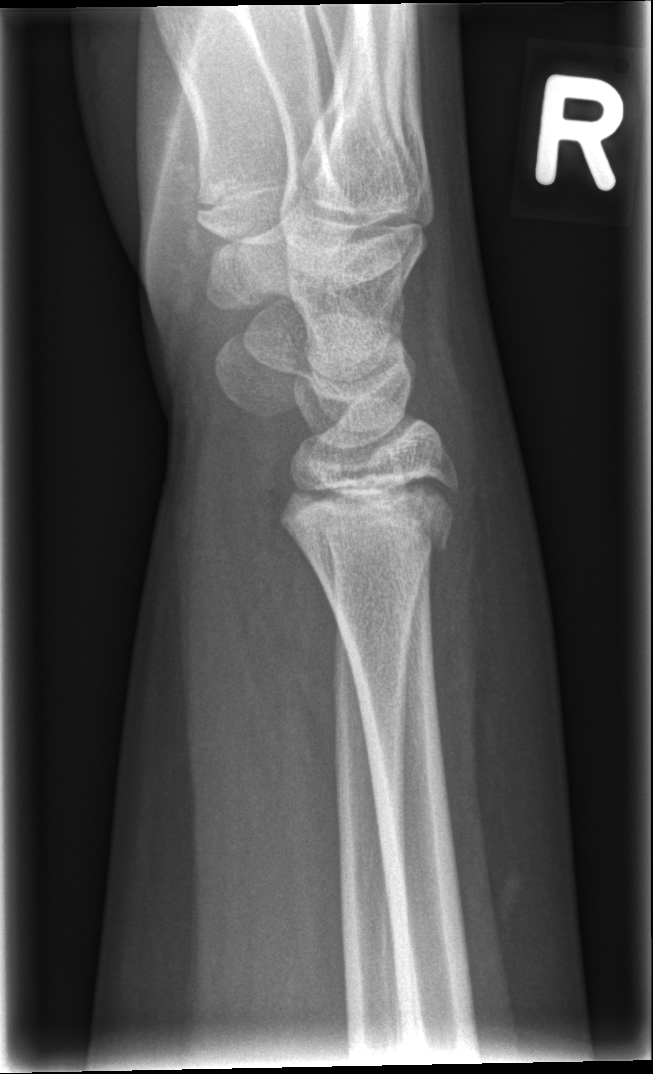

Lateral, right wrist plain radiograph of the wrist, 13-year-old male
(bounding boxes in image-pixel xyxy)
positive pronator fat-pad sign: (227, 471, 342, 873)
fracture: (276, 471, 460, 561)